Rt wrist radiograph · lateral · age 10.8 y, female · 427 x 1212 px —

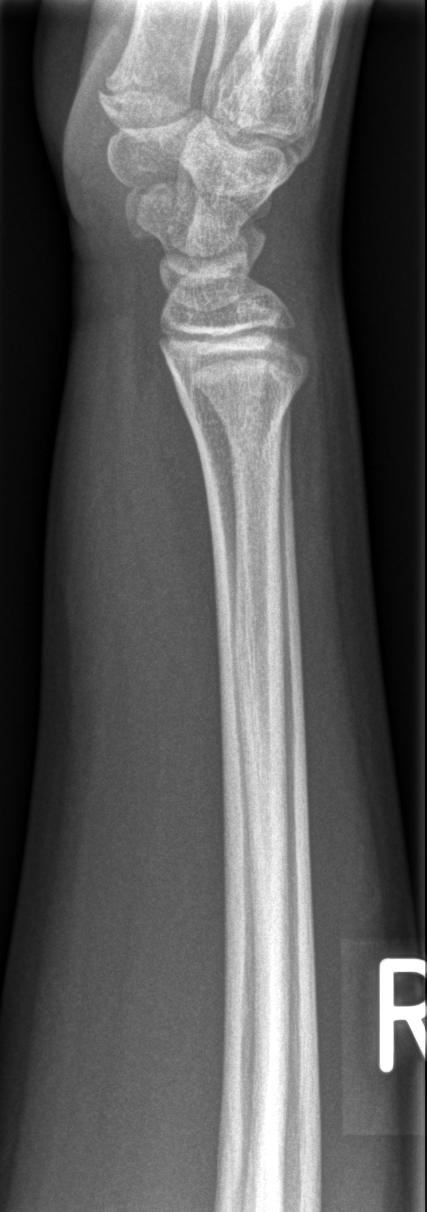 AO/OTA classification: 23r-M/2.1. Pronator quadratus fat-pad sign identified at bbox(123, 351, 224, 722). Fx: bbox(179, 370, 315, 442).